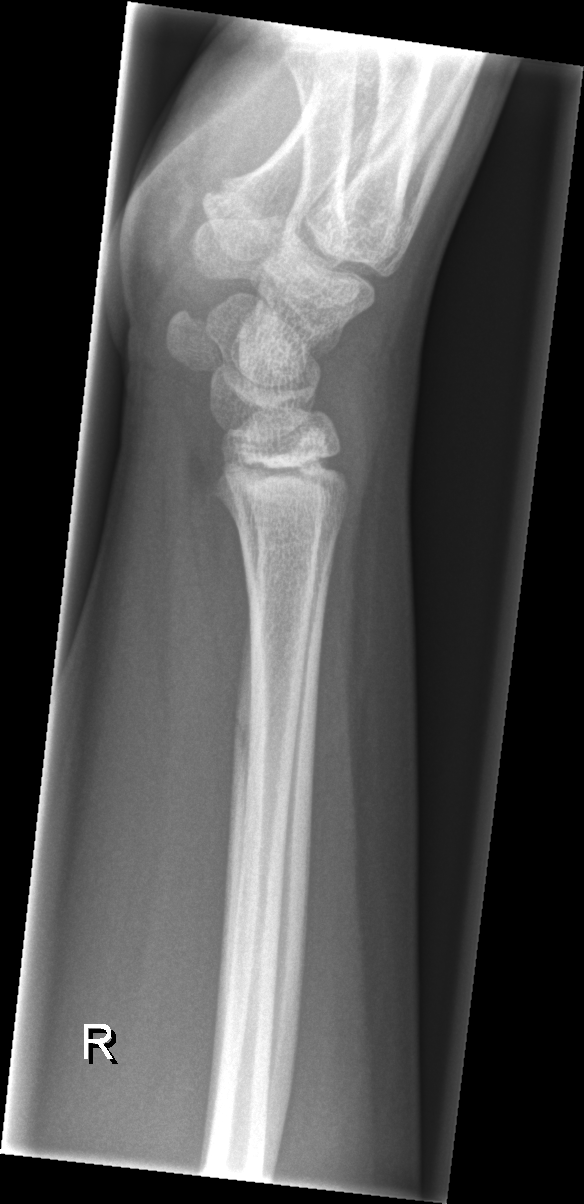

Lat view; R wrist XR; 10.5-year-old girl; index exam:
Fracture: none labeled. Soft tissue abnormality identified at bbox(324, 302, 423, 517).